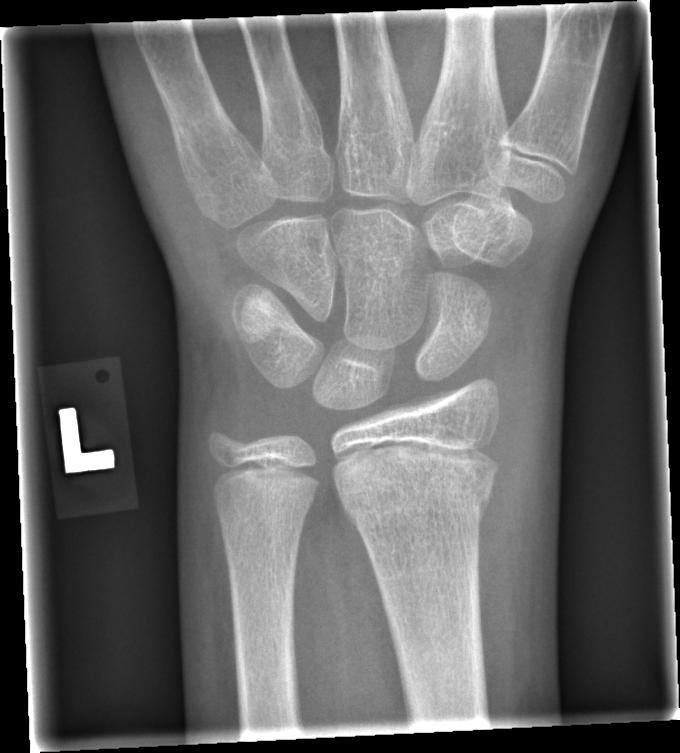 L plain radiograph of the wrist | AP view | 10.9y M | Siemens.
FINDINGS: (pixel coordinates, top-left origin, xyxy) AO code 23r-E/2.1; 23u-M/2.1. Two Fx at (left=325, top=442, right=501, bottom=531), (left=216, top=490, right=318, bottom=544).